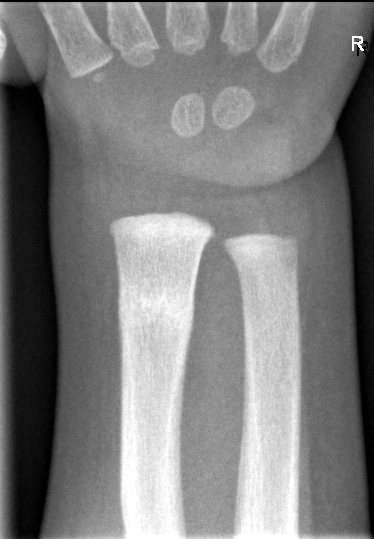
Rt wrist XR | AP view | age 1.4 y, female | presentation radiograph —
Bone fracture — <115,281>-<196,333>.